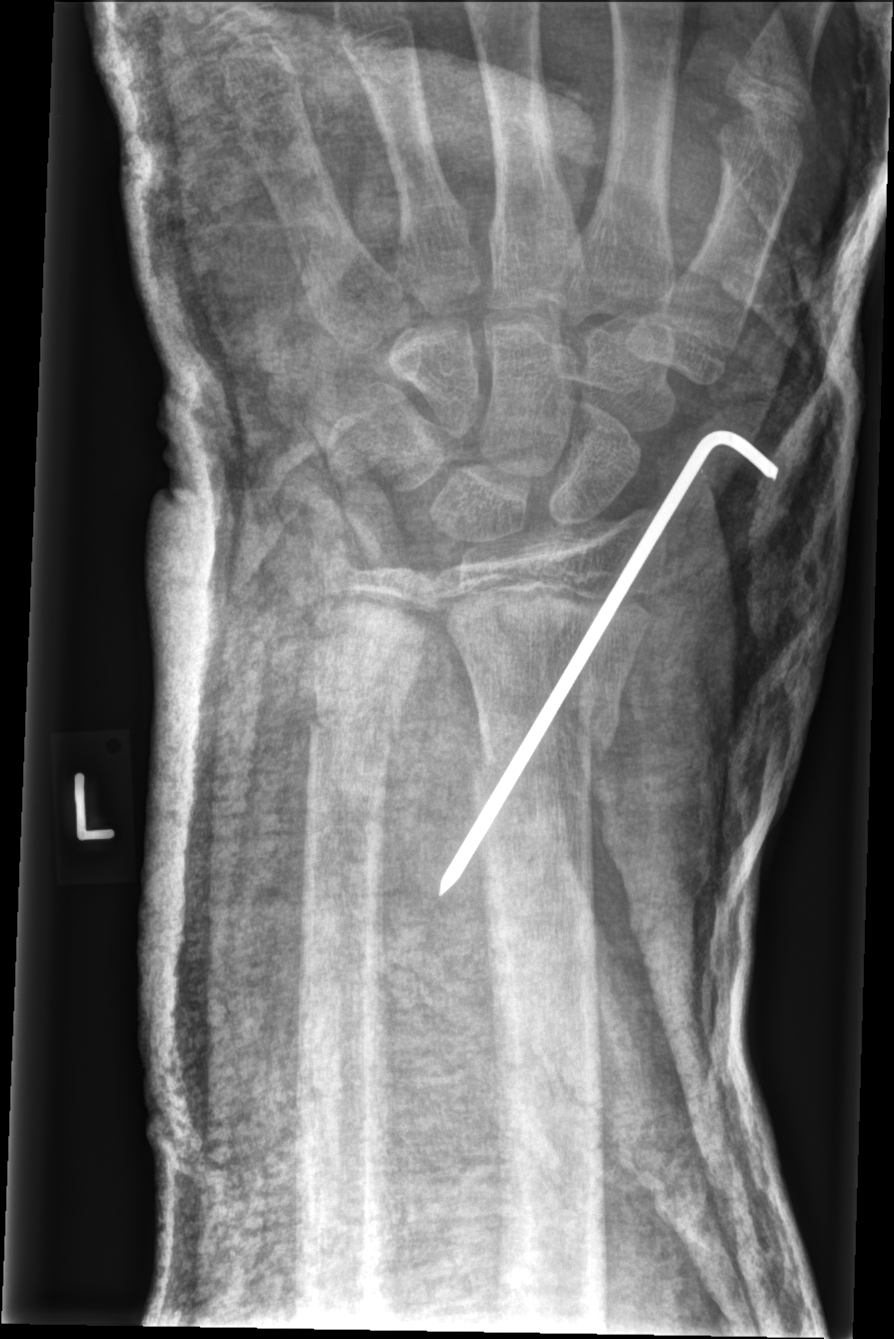 Left wrist radiograph | PA | 894 x 1339 px
Q: AO code?
A: Fracture classified AO/OTA 23-M/3.1
Q: Fracture present?
A: Two fractures at <469,681>-<622,800> <304,691>-<406,758>
Q: Any metal present?
A: Metal identified at <437,427>-<785,904>